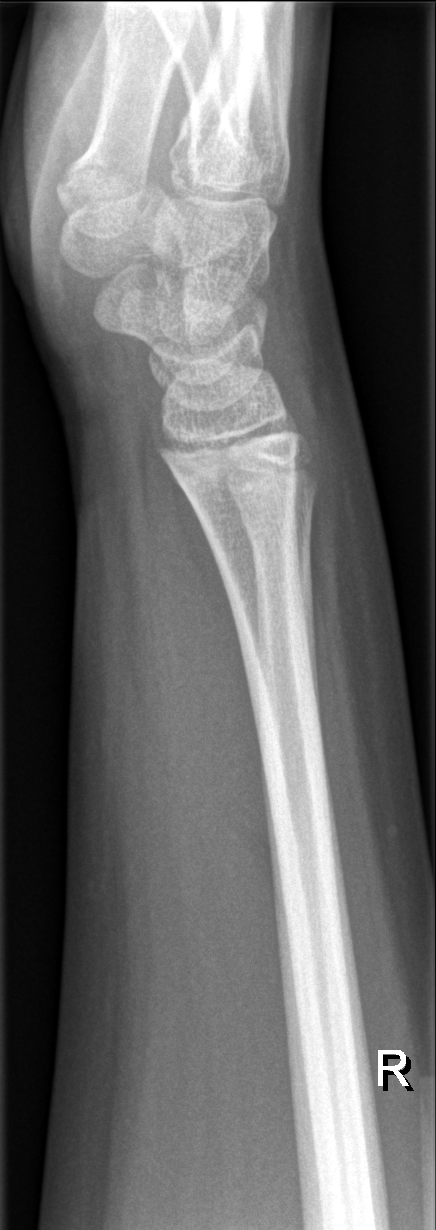
Lateral projection; right wrist radiograph; Siemens
bone fracture = none labeled
pronator sign = <146,434>-<273,863>